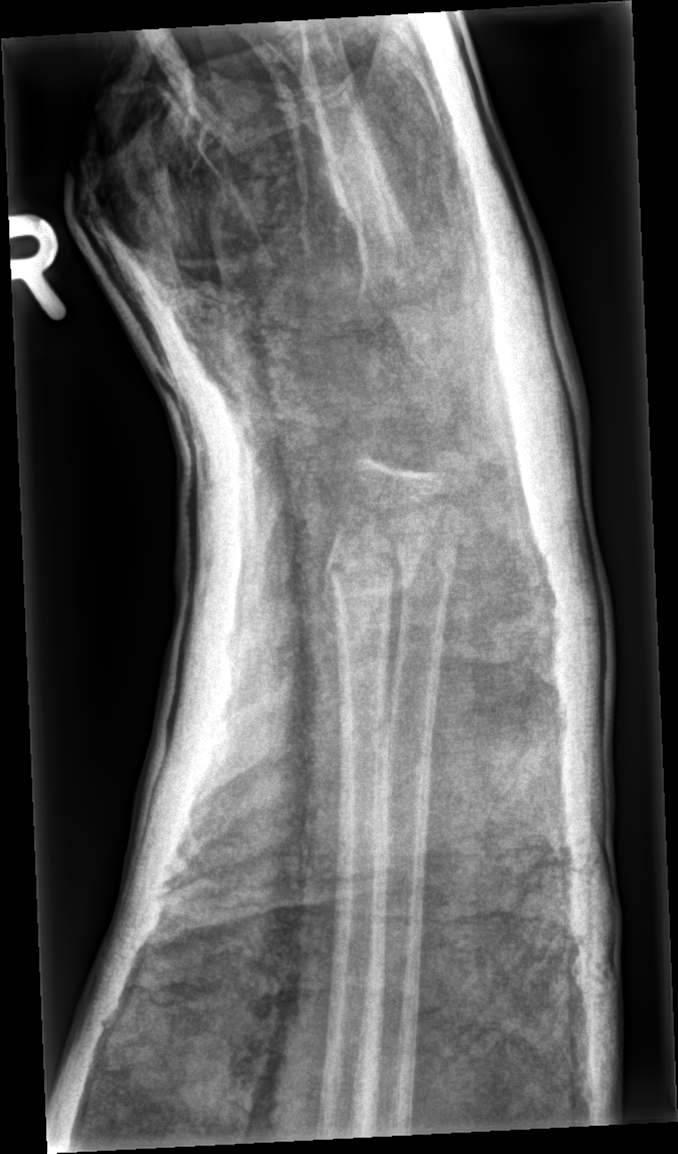
Lateral projection; Rt wrist XR; follow-up; in cast
fracture: 2 @ <323,533>-<418,623>, <393,533>-<461,594>